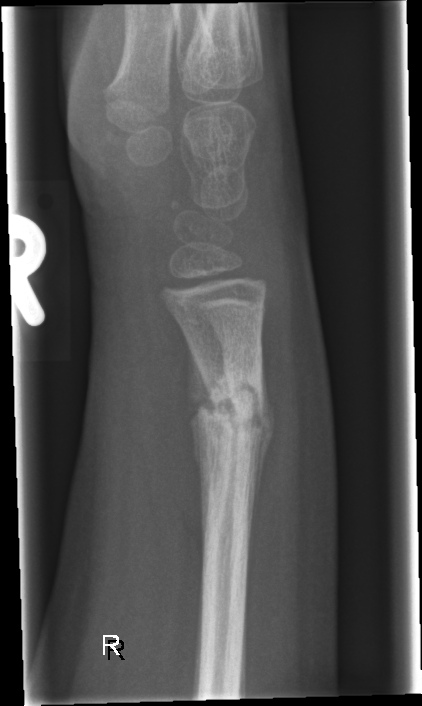

Lateral; Rt wrist XR; subsequent exam; 60.8 mm image width.
Bounding boxes in image-pixel xyxy. Osteopenic. Two periosteal reaction at <249,394>-<273,530> <191,353>-<213,479>. Fx identified at <192,381>-<268,460>.